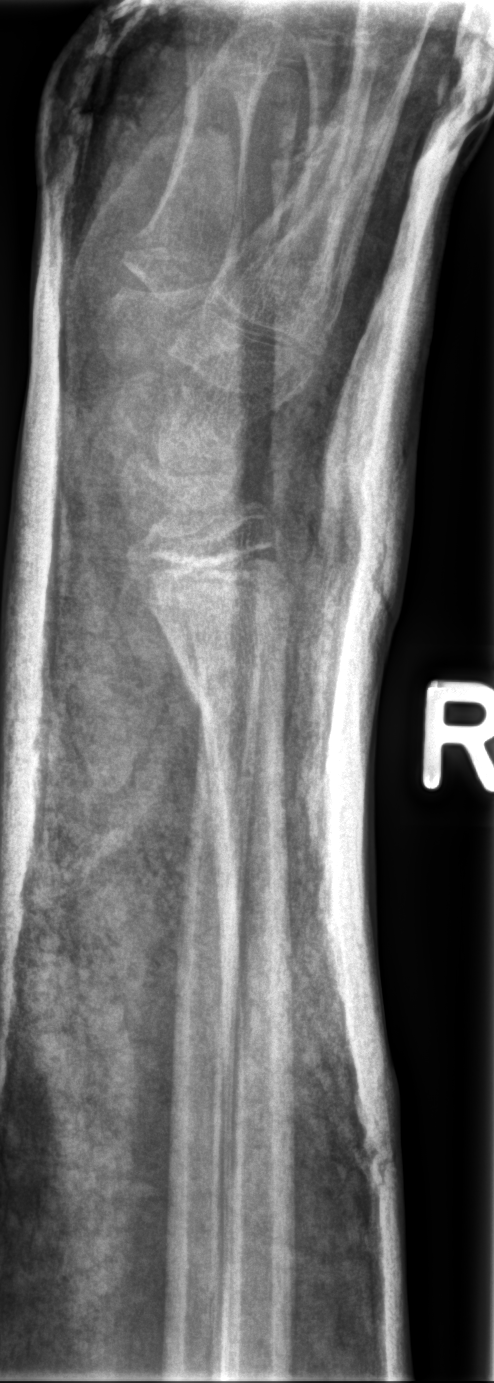 R pediatric wrist radiograph; lat projection; 15.7-year-old boy; in cast; detector: Siemens; image 71.1 mm wide; image size 494x1383:
One bone fracture at bbox(181, 645, 290, 754).